L wrist XR; lat view; boy, 10.2 yo; follow-up; cast present; detector: Siemens. 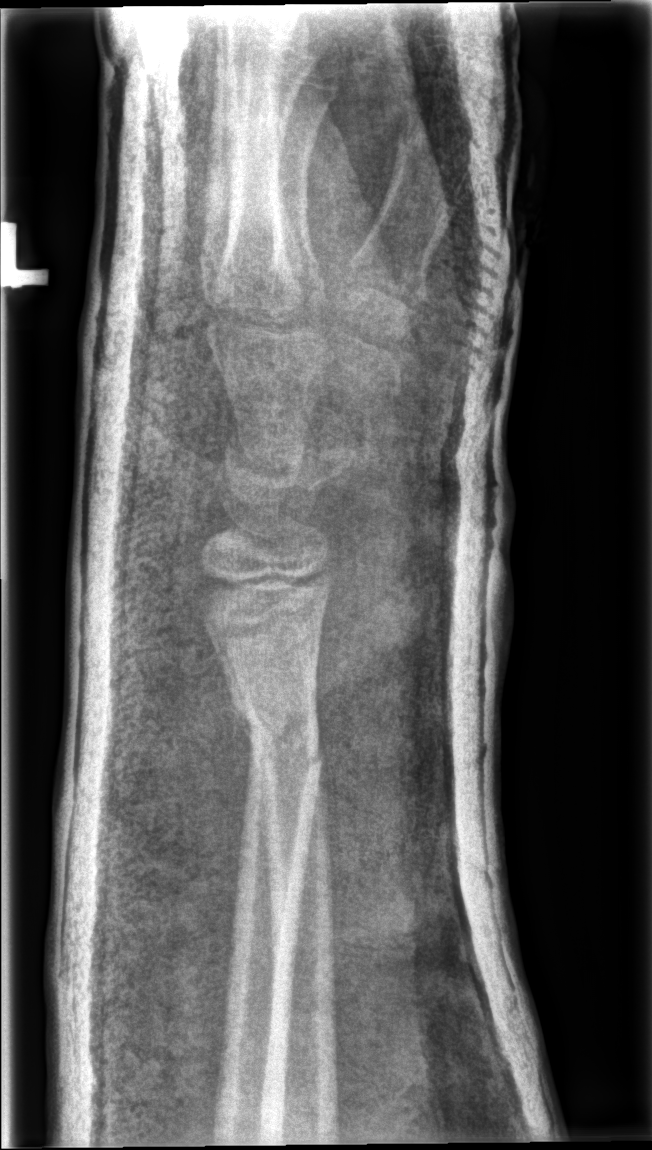 bone fracture = 227,680,327,784